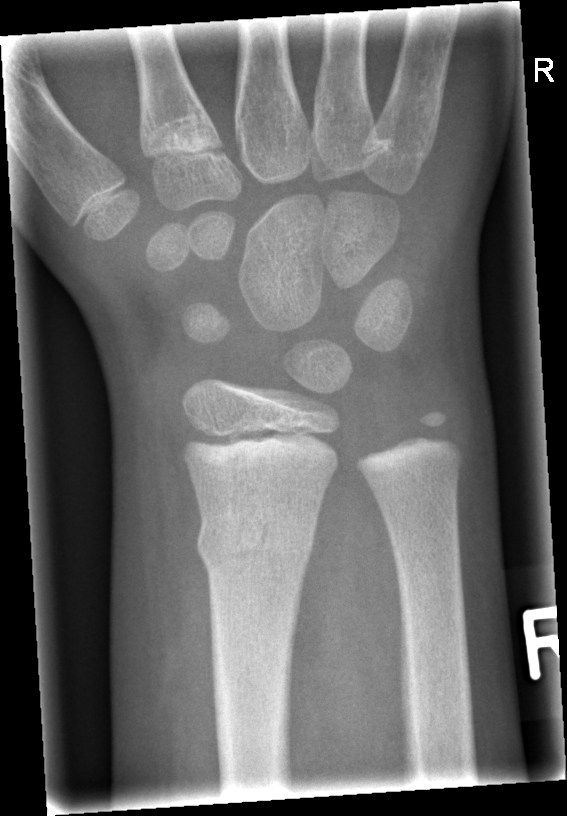 Rt wrist XR, PA/AP view, initial study.
Boxes as x1,y1,x2,y2 (top-left / bottom-right, pixel units). Fracture classified AO/OTA 23r-M/2.1. One bone fracture at (193, 502, 320, 572).